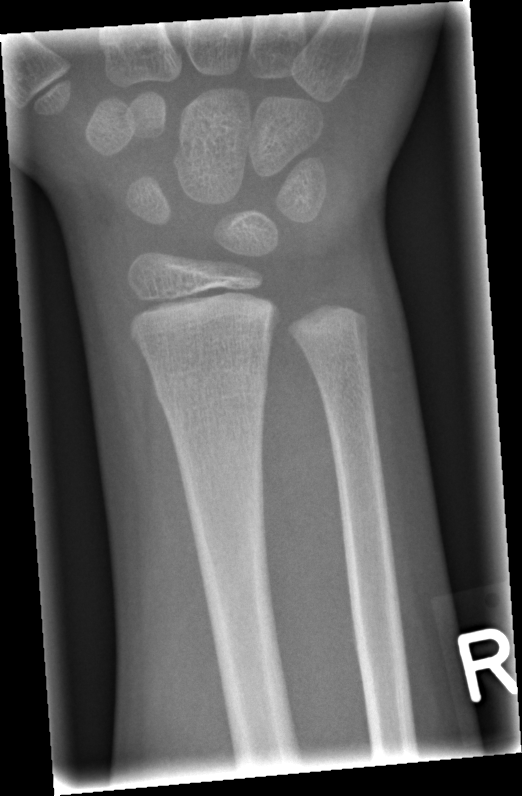

Rt wrist plain film · PA · initial study
Fracture identified at bbox(153, 357, 271, 420).